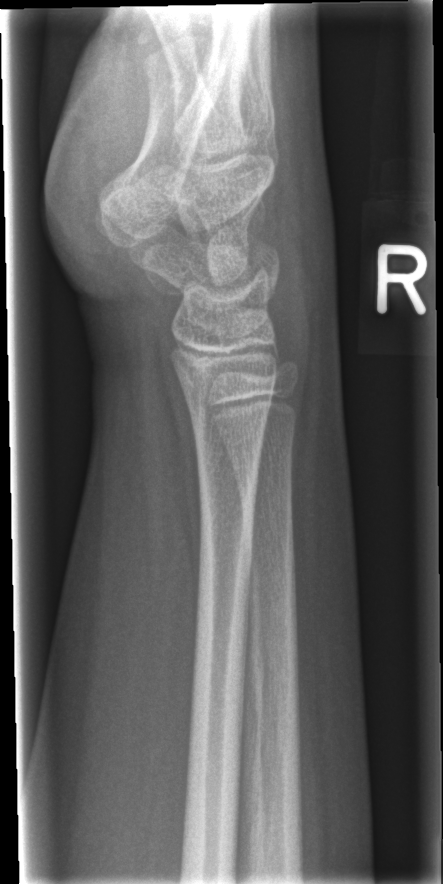

Lateral view · R wrist radiograph · girl, 11.3 yo · detector: Siemens
Fracture: none labeled.